Left wrist radiograph, lateral, female, 9.9 yo, index exam, image 57.7 mm wide —
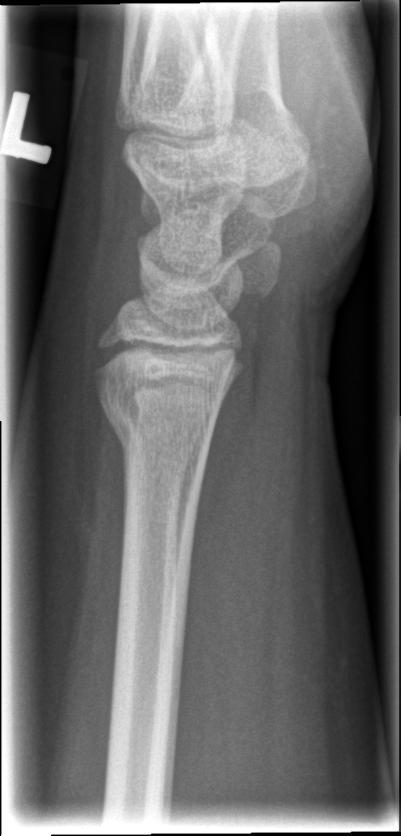 Fracture classified AO/OTA 23r-M/2.1.
One fracture at <100,400>-<216,472>.